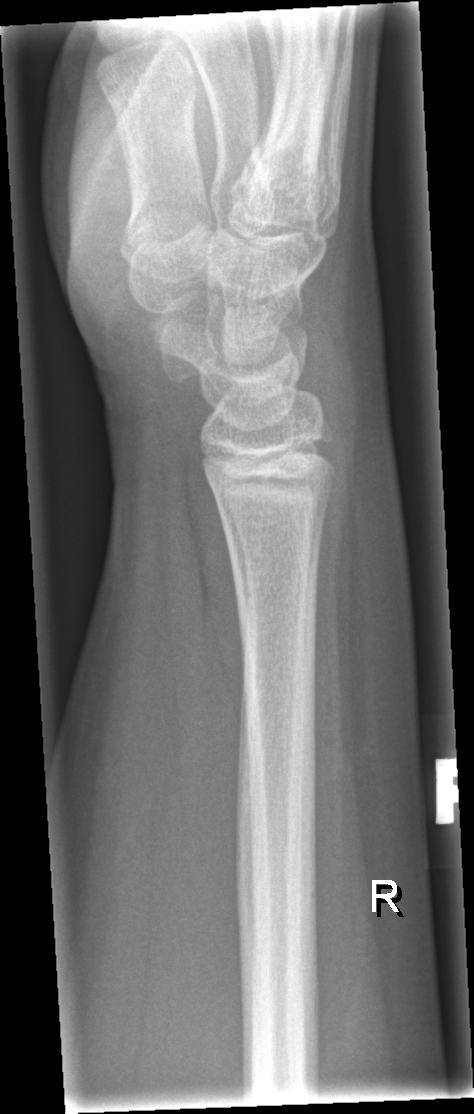
Right wrist plain film, lateral view, 9.4y F
Bone fracture: none labeled